L wrist X-ray, PA projection, cast in situ 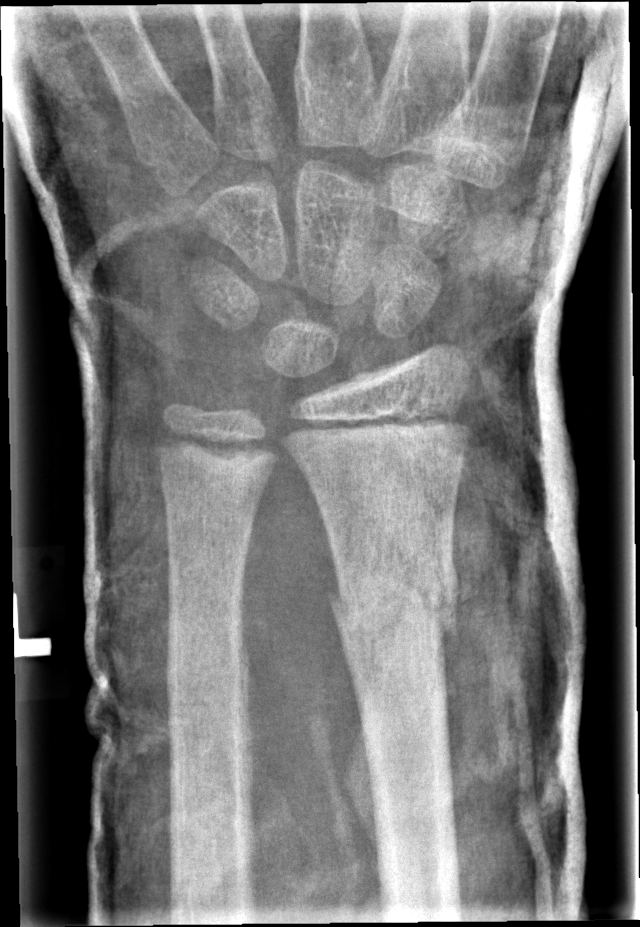
FINDINGS — Fracture classified AO/OTA 23r-M/3.1; 23u-M/2.1. Fx — [x1=325, y1=549, x2=464, y2=646]; [x1=160, y1=642, x2=258, y2=729].